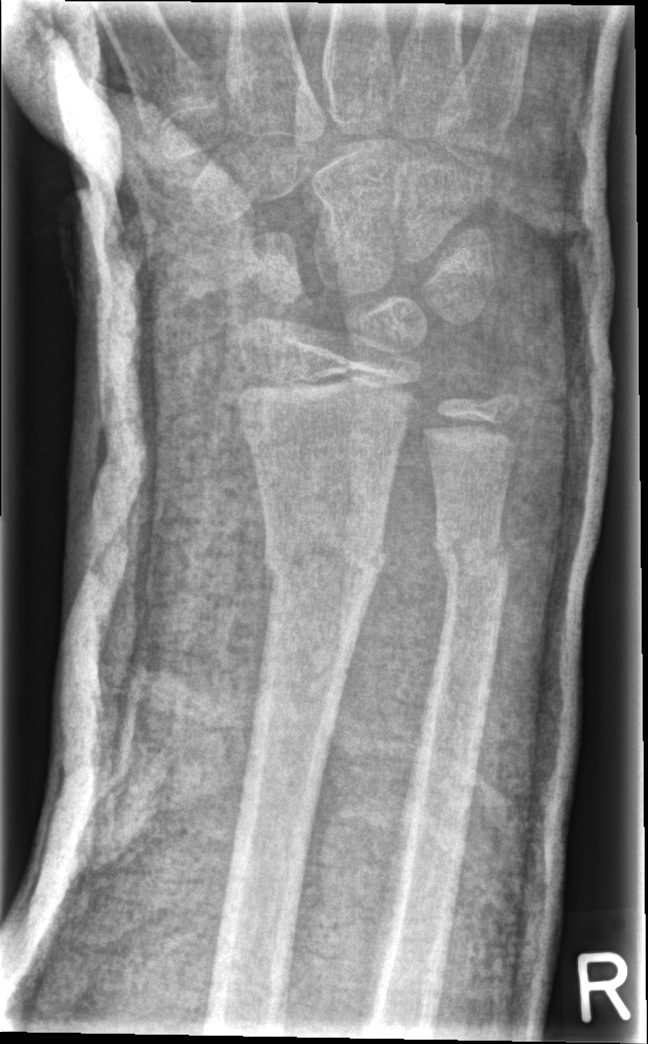 AP projection; right wrist plain film; age 9.5 y, boy; follow-up.
Fracture = 2 @ (left=261, top=525, right=393, bottom=593); (left=430, top=519, right=513, bottom=586)
AO classification = 23-M/3.1